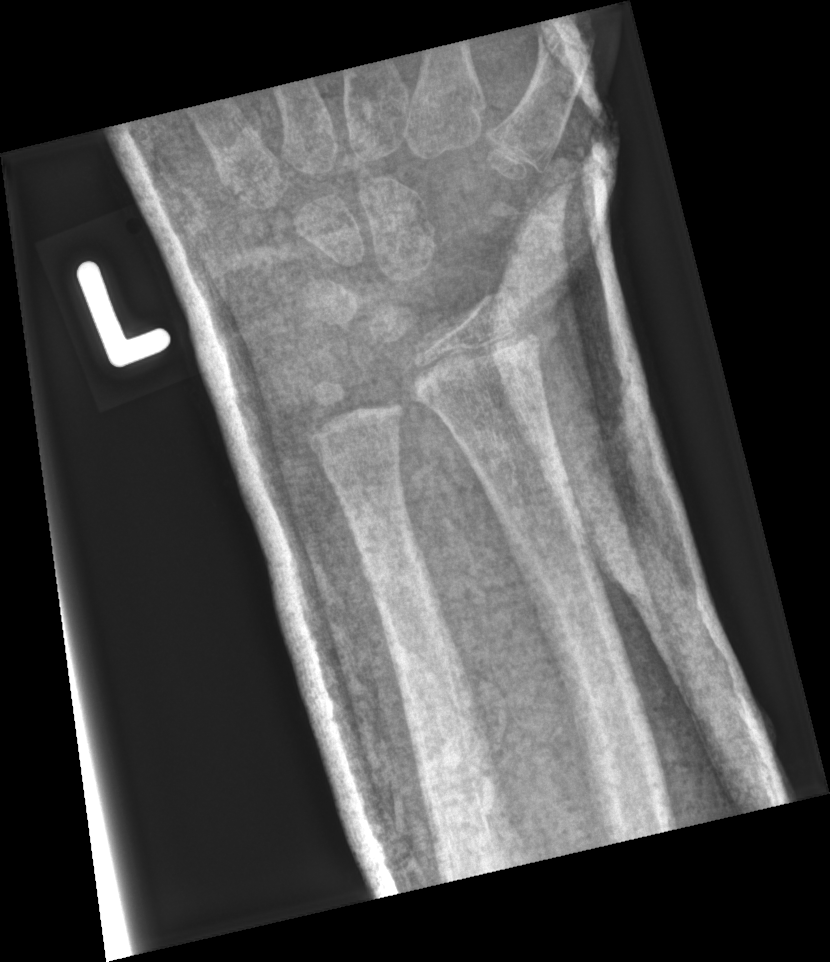 Posteroanterior view, left wrist XR, 7.3y M, follow-up study, cast in situ, detector: Siemens
Fracture: present but not clearly seen in this view. AO/OTA classification: 22r-D/1; 23u-M/3.1.